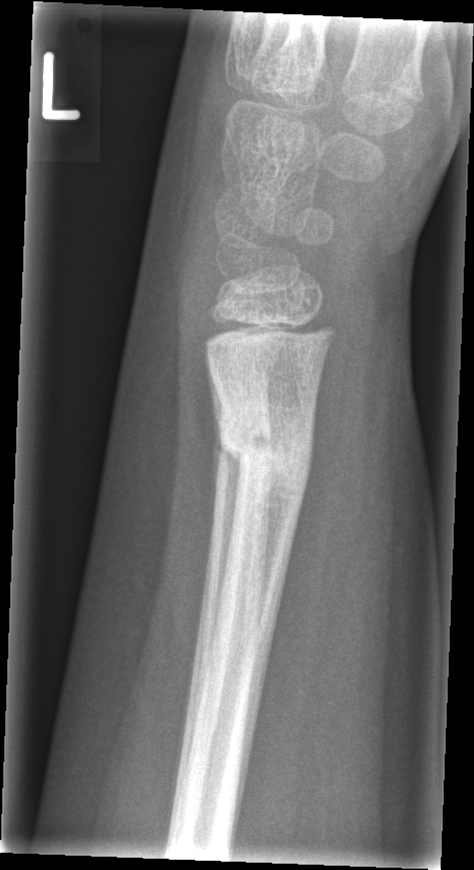 Lateral projection | L wrist radiograph | 8.5-year-old male | follow-up.
FINDINGS: Periosteal reaction identified at <207,348>-<224,520>. AO/OTA classification: 23-M/2.1. Fracture identified at <216,410>-<316,497>. Reduced bone mineral density.